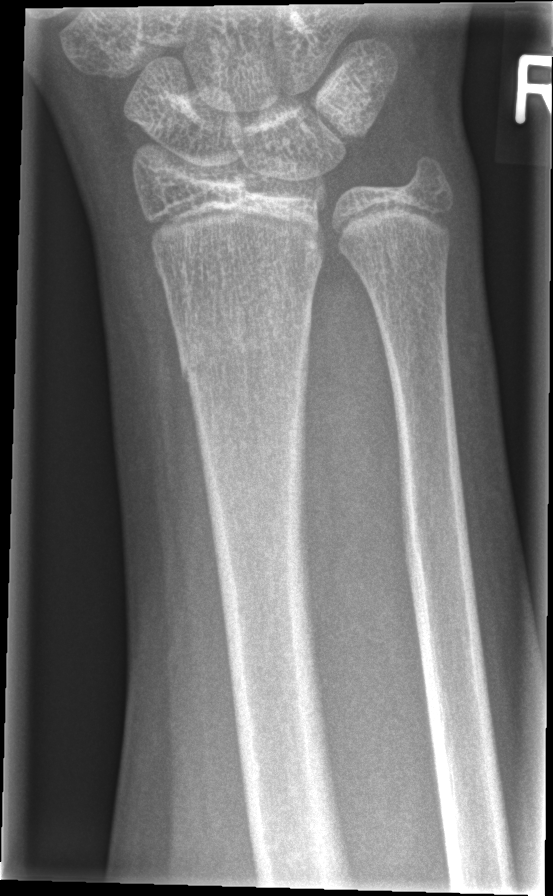 Frontal view, right wrist plain radiograph of the wrist, girl, 11.3 yo:
Coordinates are [x1, y1, x2, y2] in image pixels.
Fracture classified AO/OTA 23r-M/2.1.
Bone fracture identified at bbox(174, 304, 315, 397).